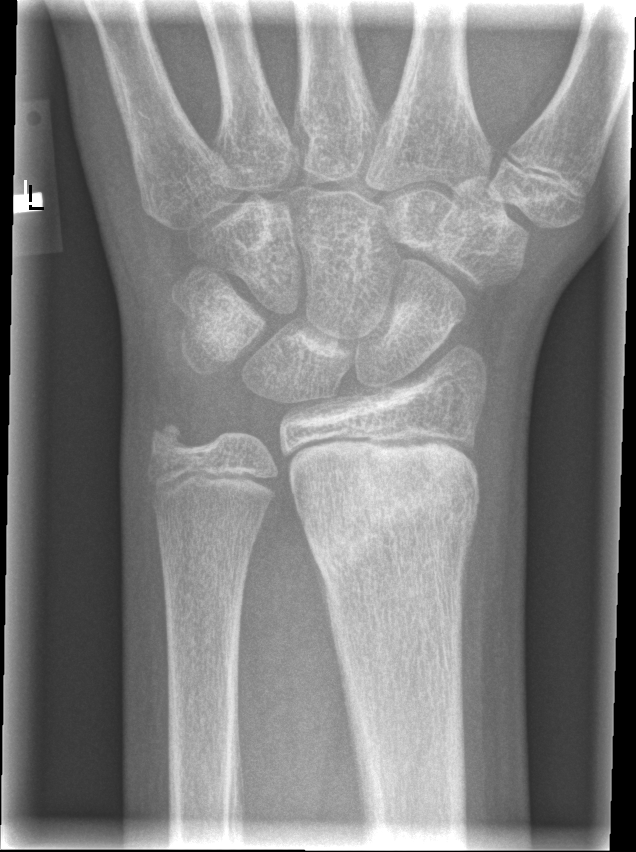
Left wrist X-ray, PA/AP view, pediatric patient (female, age 10.9), subsequent exam, detector: Siemens, 636 x 852 px:
{
  "periostealreaction": "303 521 340 671 | 458 513 477 654",
  "fracture": "300 446 484 595; 145 411 204 469",
  "ao": "23r-M/3.1; 23u-E/7"
}